R wrist plain film; lat projection; image size 511x1052
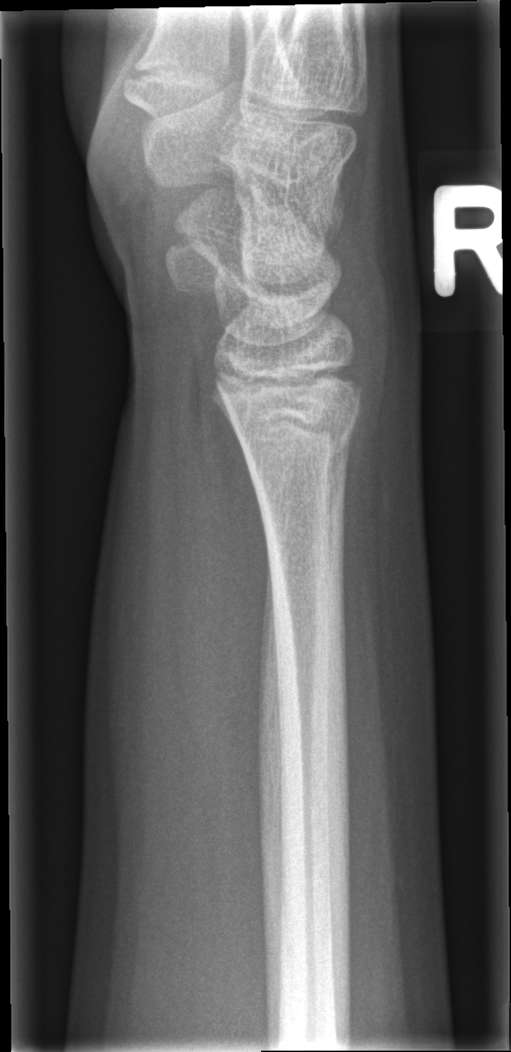 (boxes as x1,y1,x2,y2 (top-left / bottom-right, pixel units))
AO classification = 23r-M/2.1
Pronator quadratus fat-pad sign = 1 @ bbox(177, 378, 275, 819)
Fracture = bbox(226, 404, 365, 473)